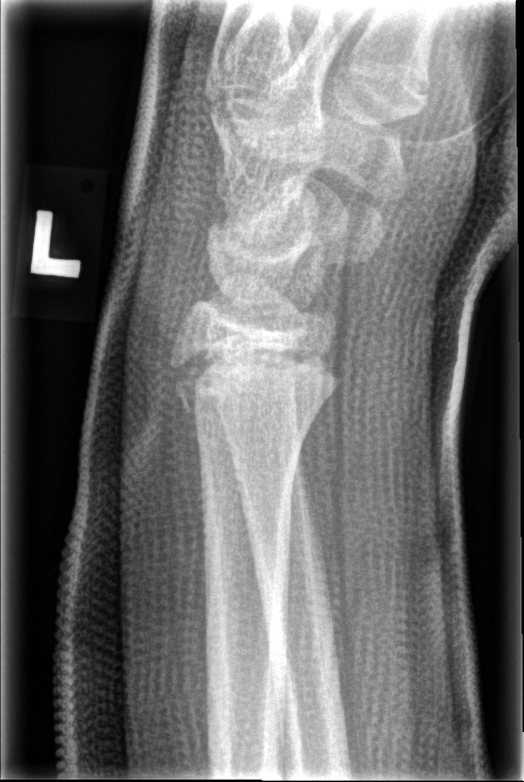

Lat view · Lt wrist X-ray · cast in situ · Siemens —
Q: What is the AO/OTA classification?
A: Fracture classified AO/OTA 23r-E/2.1; 23u-E/7
Q: Is there a fracture?
A: Fracture identified at <165,336>-<347,425>